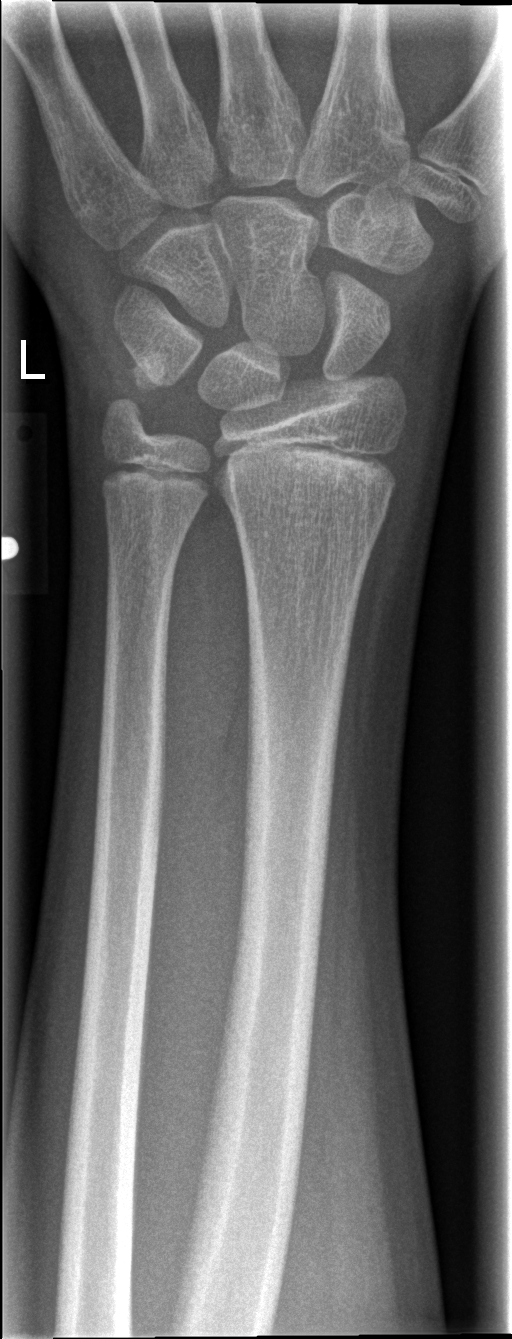
PA/AP | left wrist plain film | pediatric patient (boy, age 12.9) | presentation radiograph —
Q: Locate any fractures.
A: Fx: none